Rt wrist XR; frontal; 12y F; in cast; image width 102.5 mm —

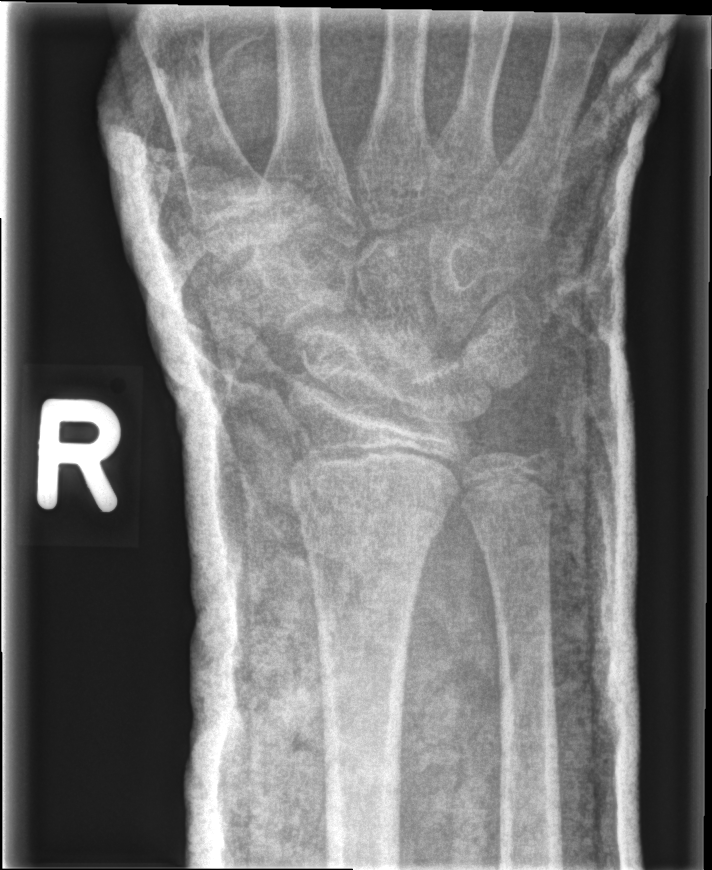

Bone fracture — <289,489>-<451,549>. Fracture classified AO/OTA 23r-M/2.1; 23u-E/7.